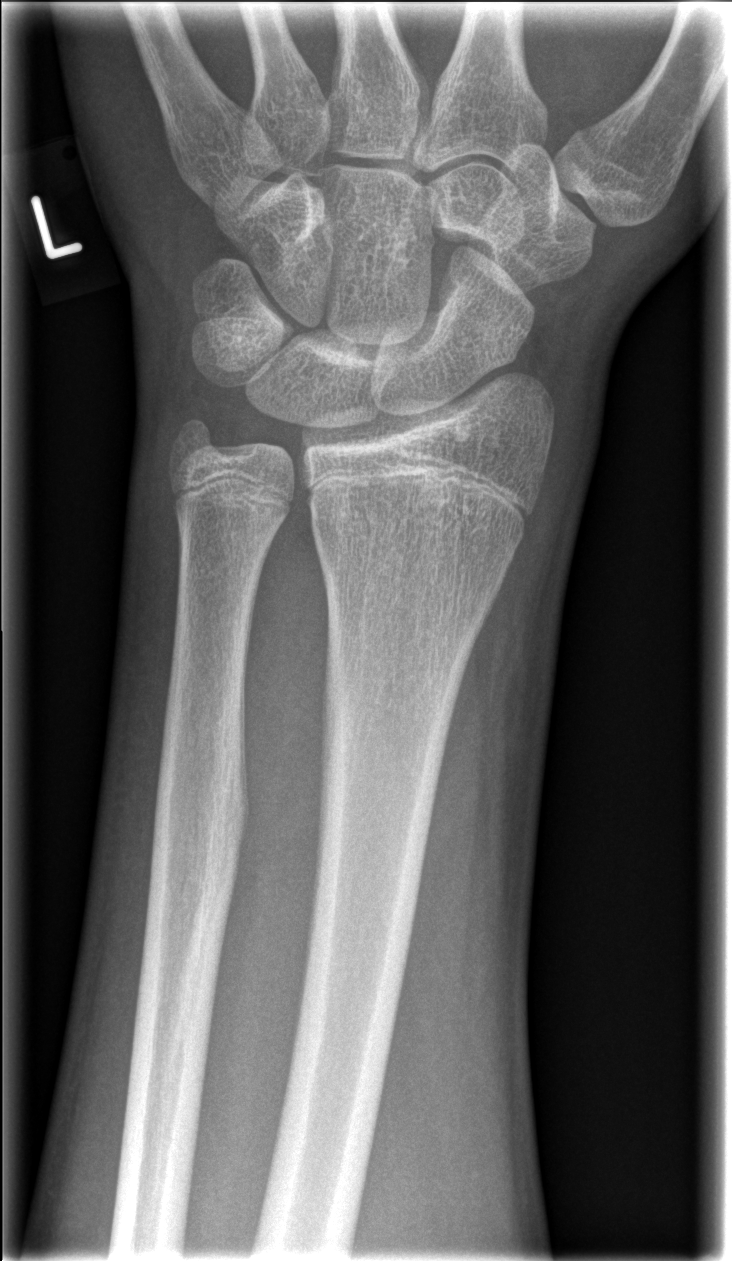

Posteroanterior view, left wrist XR.
Fracture: none labeled.